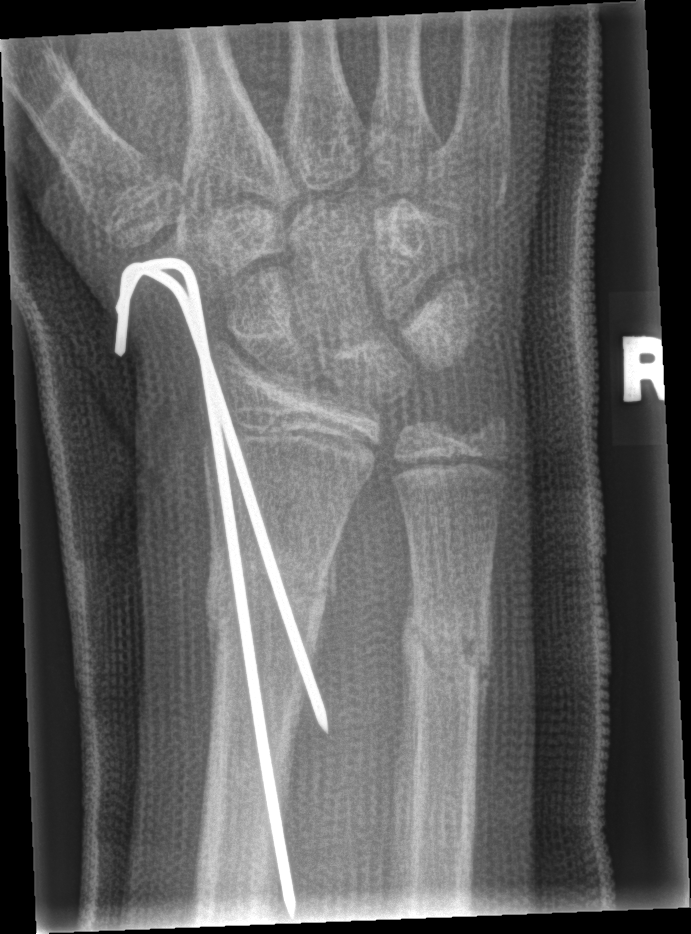 Frontal view, R pediatric wrist radiograph, follow-up —
* Two fractures at (204, 547, 341, 662); (396, 594, 491, 700).
* AO/OTA classification: 23-M/3.1; 23u-E/7.
* Metallic implant: (111, 252, 332, 916).